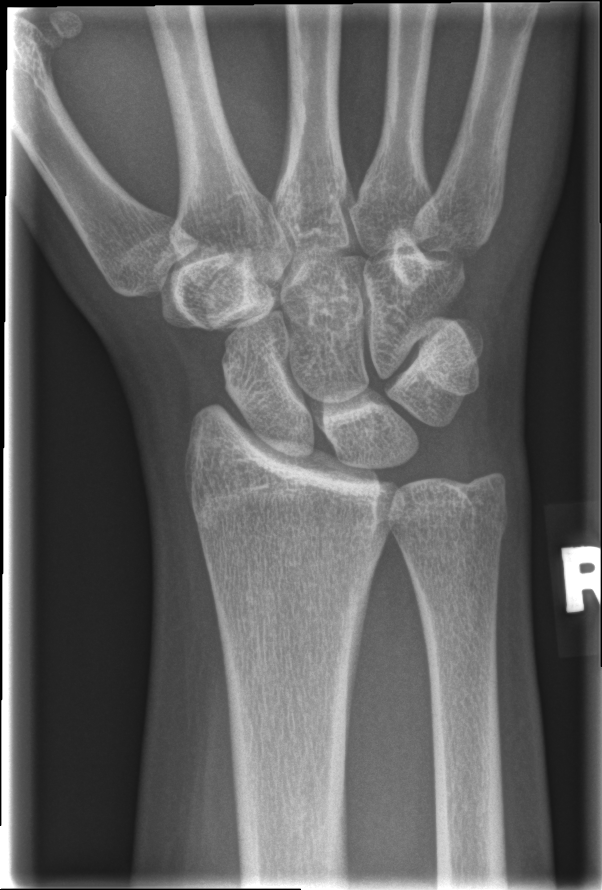 Posteroanterior view, R wrist radiograph, diagnosis uncertain
* No fracture bounding box.